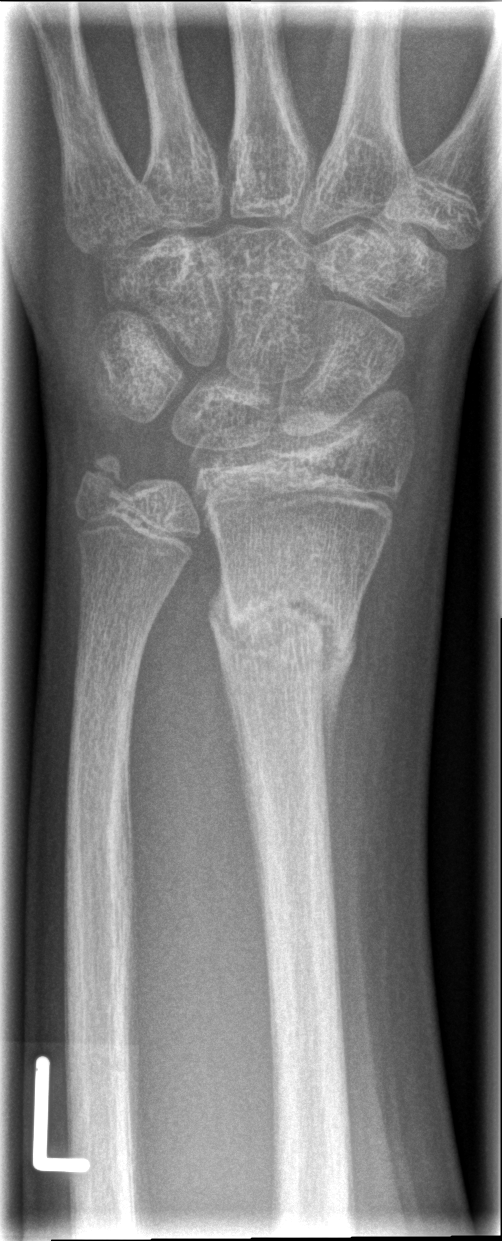
Lt plain radiograph of the wrist | PA | age 14.2 y, male | follow-up —
FINDINGS — Periosteal reaction — 323,630,359,785. Two fractures at 201,571,363,709
  71,446,143,513. Reduced bone mineral density.